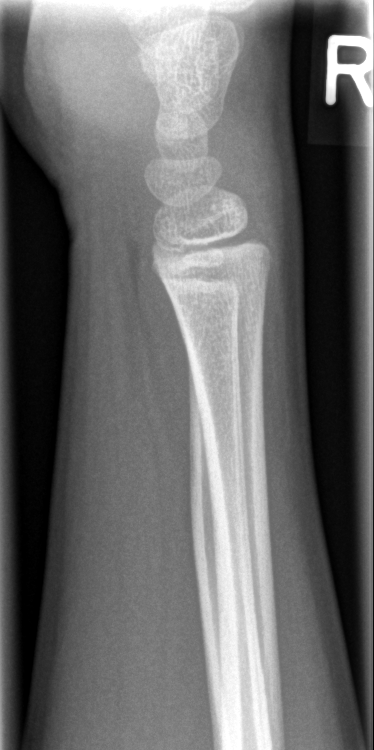

Lateral projection, Rt wrist radiograph, male, 8.8 yo
FINDINGS: No fracture bounding box.